Lat | Rt plain radiograph of the wrist | 8.1y M | follow-up study: 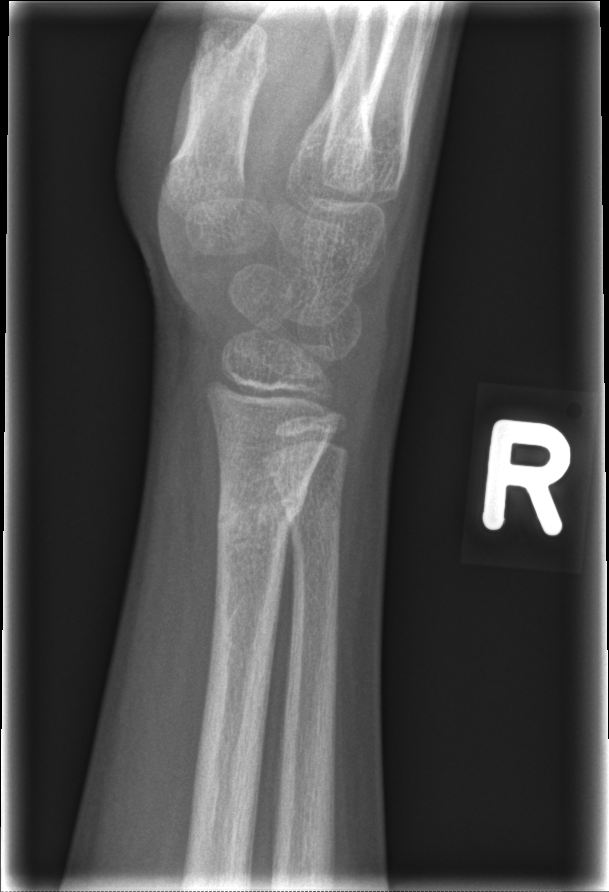

FINDINGS: Fractures — bbox(213, 474, 308, 549); bbox(288, 492, 346, 546). AO code 23-M/2.1. Reduced bone mineral density.